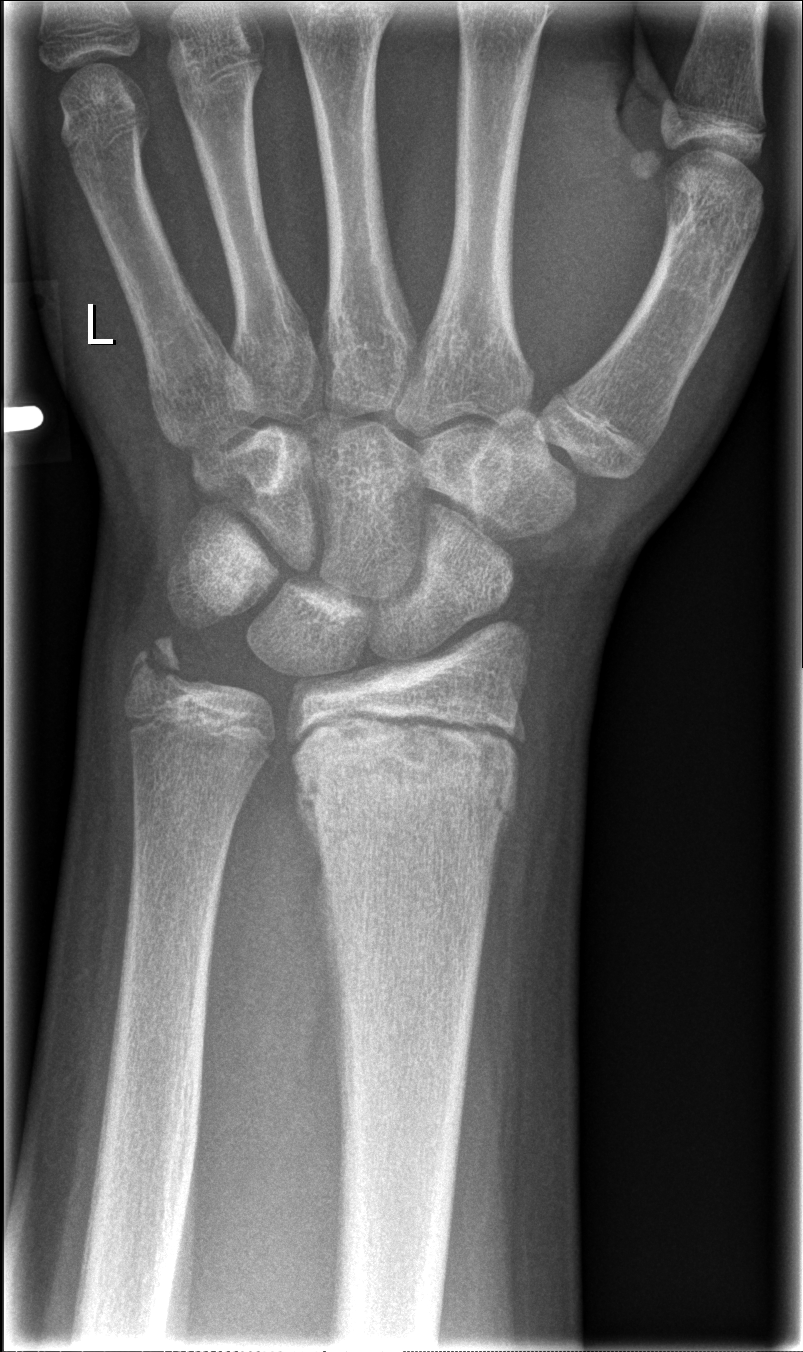
PA view; left wrist pediatric wrist radiograph; follow-up study:
Fx: (292, 722, 522, 830) (116, 631, 194, 713)
AO/OTA: 23r-M/3.1; 23u-E/7
Osteopenia: present